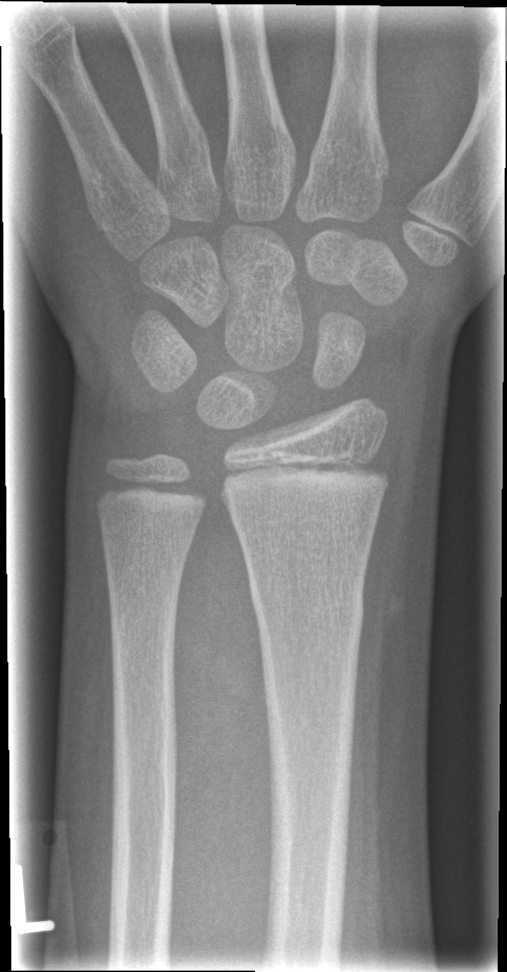

L plain radiograph of the wrist; AP projection; male, 10.1 yo; initial study.
(coordinates are [x1, y1, x2, y2] in image pixels)
Fracture: 1 @ bbox(247, 569, 369, 645)